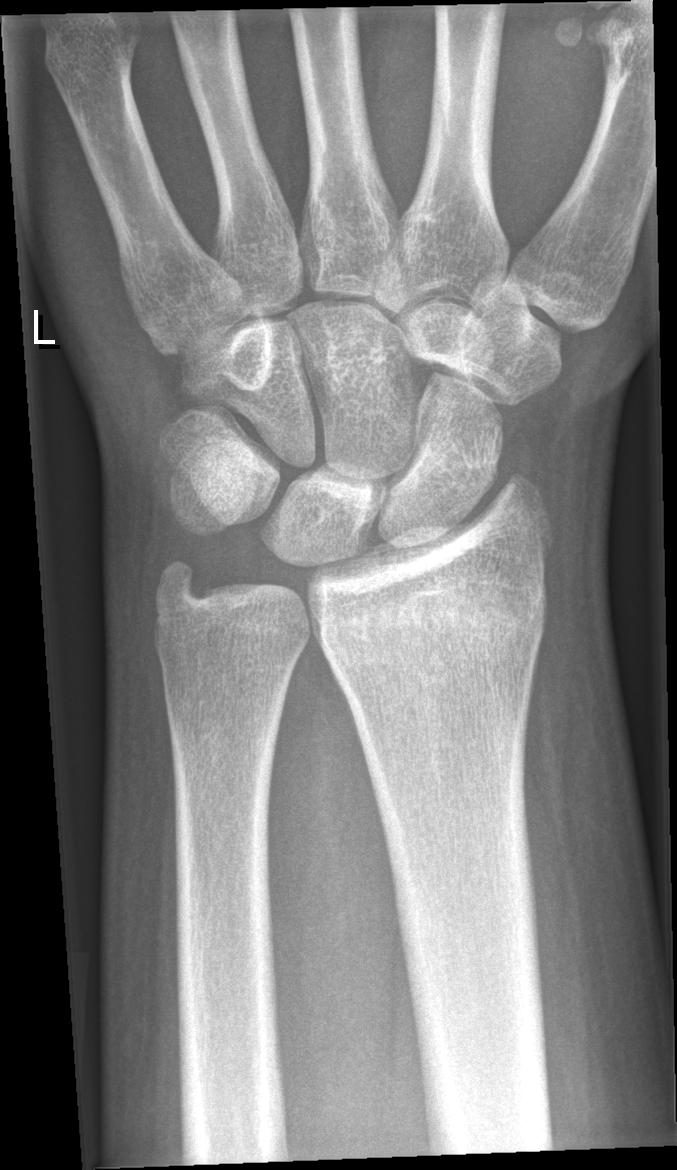
Lt pediatric wrist radiograph | PA projection | 16.7-year-old boy | subsequent exam | acquired on Siemens | image width 97.5 mm | 677x1170 —
Fracture classified AO/OTA 23r-M/2.1; 23u-E/7. Fracture: [317, 551, 554, 668] [141, 580, 218, 634].